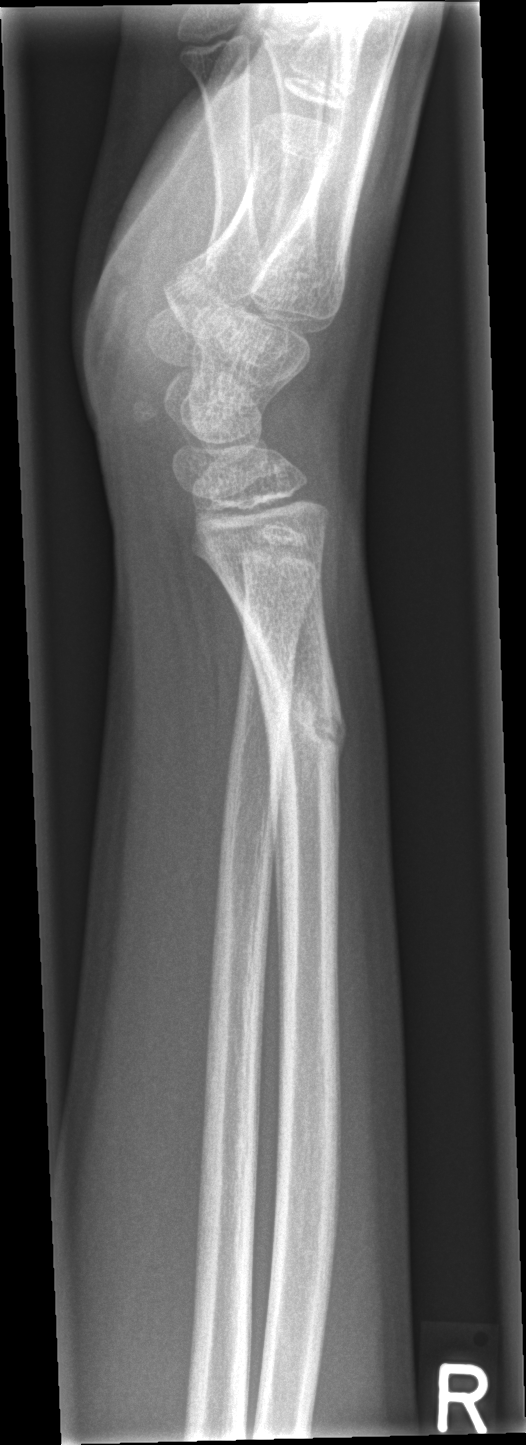 Lateral | right wrist plain radiograph of the wrist.
FINDINGS: (boxes as x1,y1,x2,y2 (top-left / bottom-right, pixel units)) AO code 23r-M/3.1; 23u-M/2.1. Fx identified at [255, 665, 354, 794]. Periosteal reaction — [236, 600, 288, 1079].